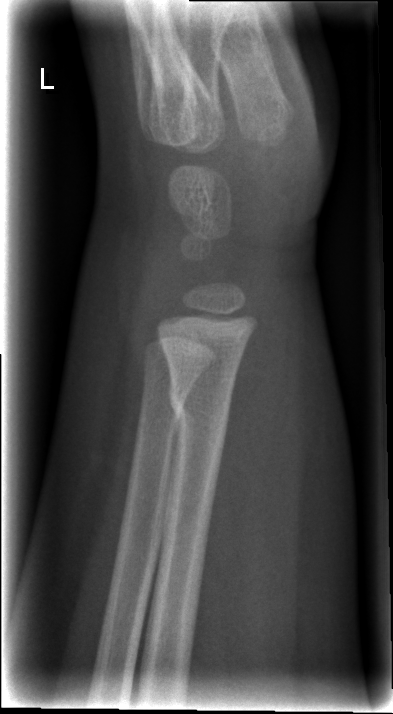
Lat view | L plain radiograph of the wrist | 3.1y F:
Coordinates are [x1, y1, x2, y2] in image pixels.
Fracture identified at (left=165, top=375, right=235, bottom=431).